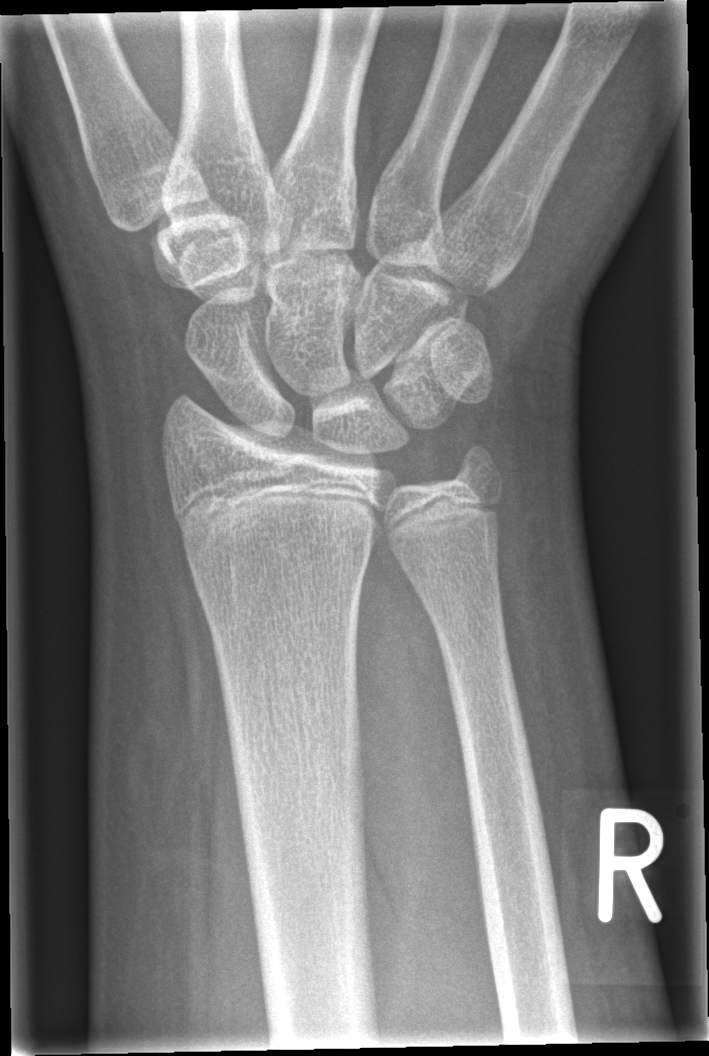 Right wrist plain radiograph of the wrist · PA/AP · image size 709x1056 —
{
  "fracture": "none labeled"
}